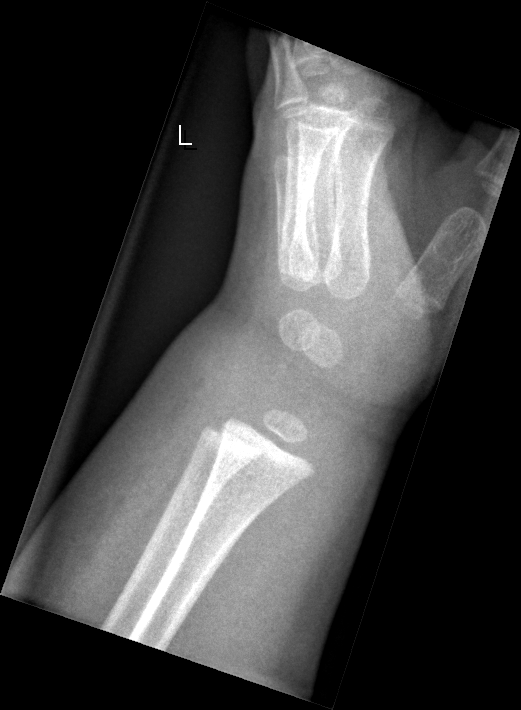
Left wrist X-ray | lat projection | female, 1.5 yo
No fracture annotation.